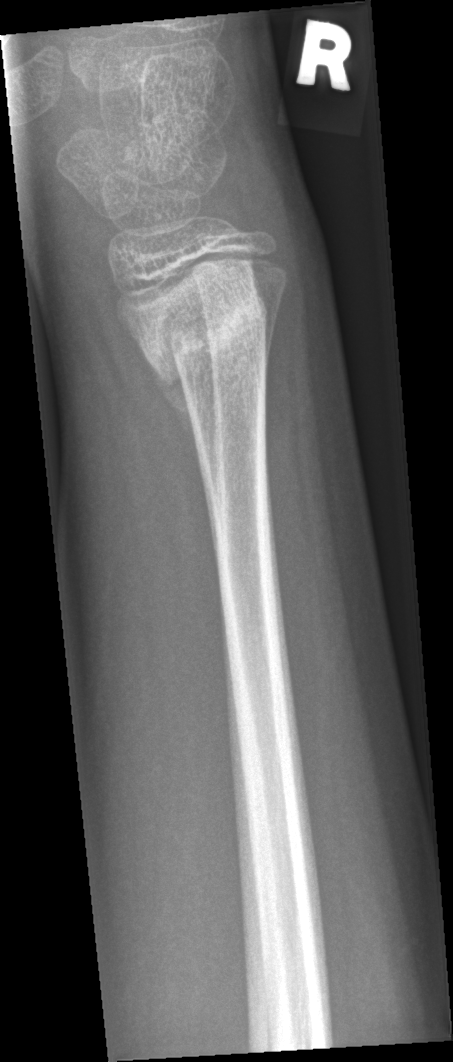
Rt wrist plain film | lateral view | male, 10.1 yo.
Q: Locate any periosteal reaction.
A: Periosteal new bone identified at (left=143, top=349, right=203, bottom=471)
Q: Fracture present?
A: Fracture — (left=107, top=255, right=278, bottom=395)
Q: Is there osteopenia?
A: Reduced bone mineral density